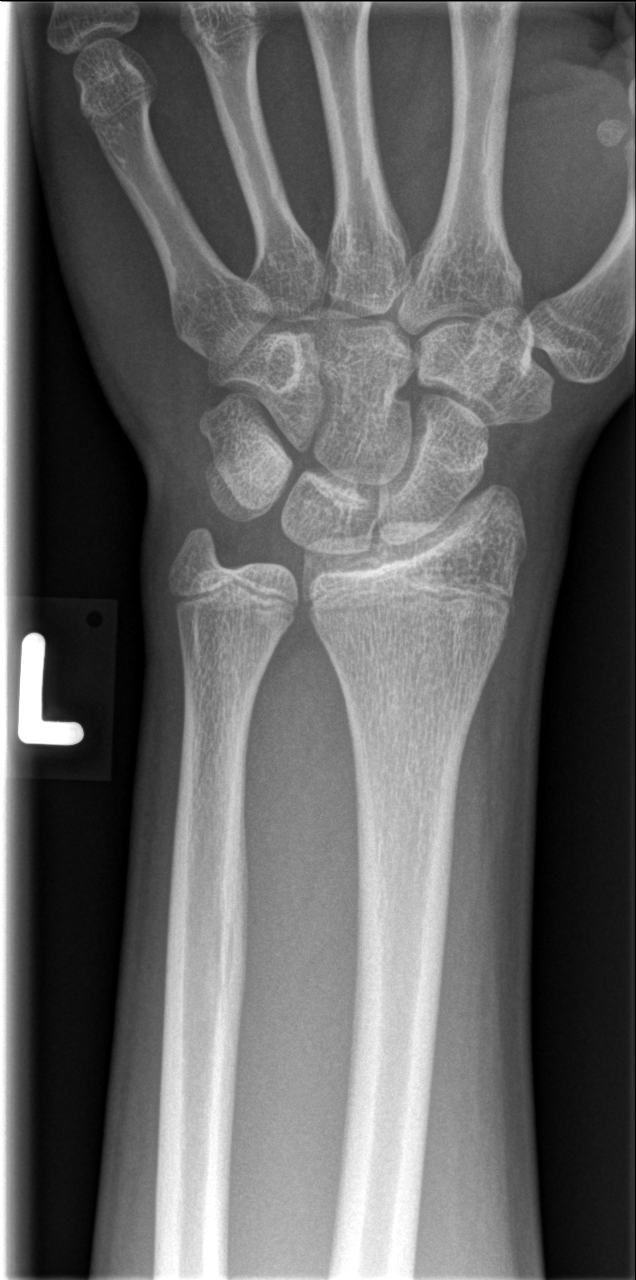
L plain radiograph of the wrist | AP | acquired on Siemens —
{
  "fracture": "none labeled"
}